Posteroanterior, Rt wrist radiograph, female, 17.6 yo, acquired on Siemens —

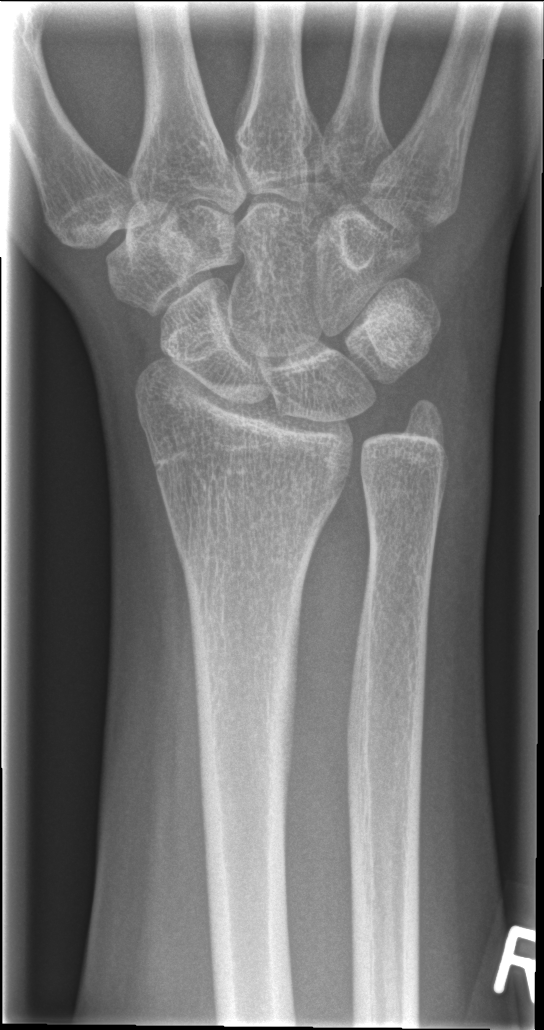

Q: Is there a fracture?
A: No fracture bounding box